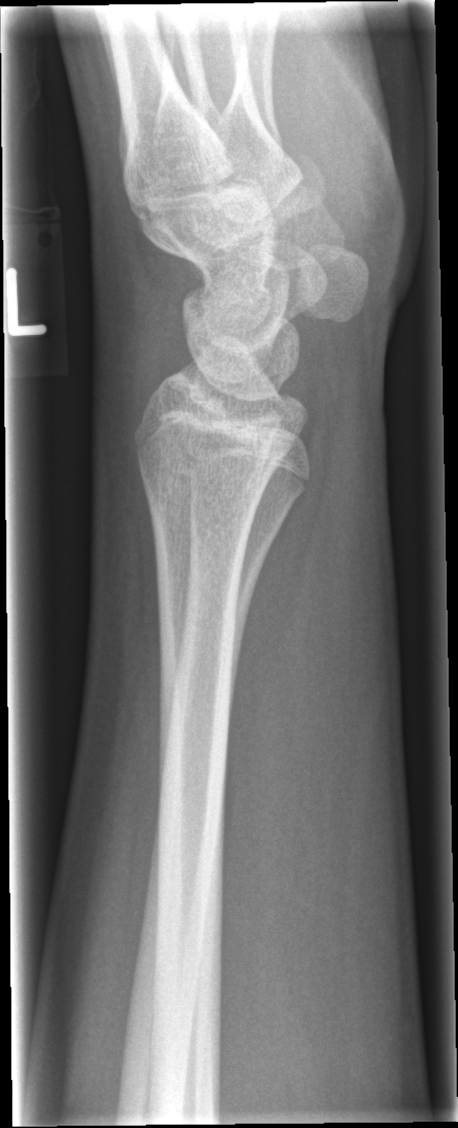 Lateral projection, L wrist radiograph, Siemens:
* No fracture annotation.